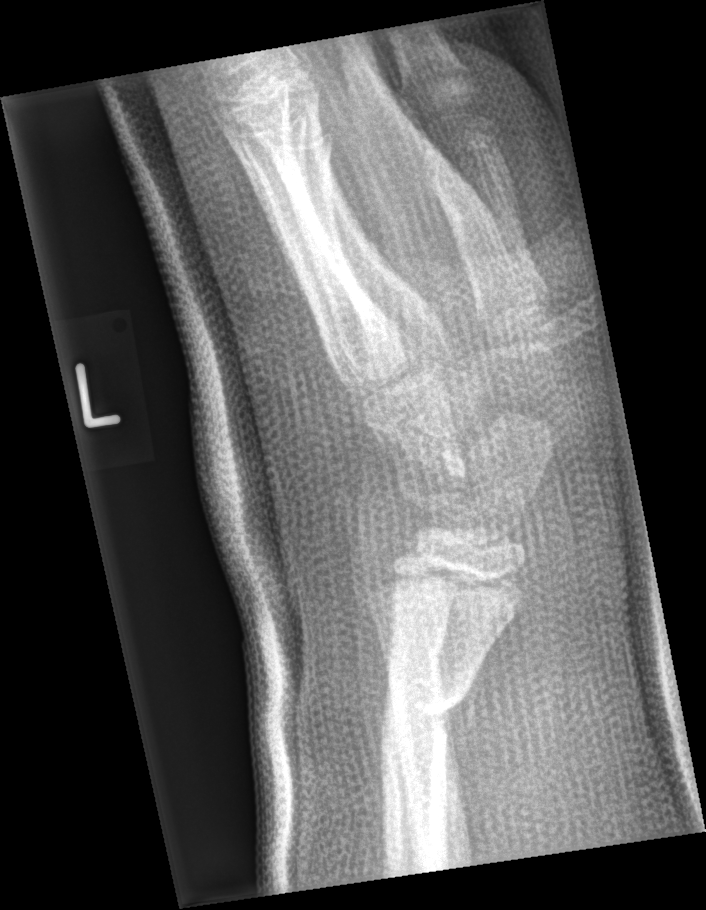 Lateral; Lt wrist XR; 706 x 910 px
One Fx at [373, 650, 484, 771].
AO/OTA classification: 23-M/2.1.
Periosteal thickening: [431, 632, 500, 871].